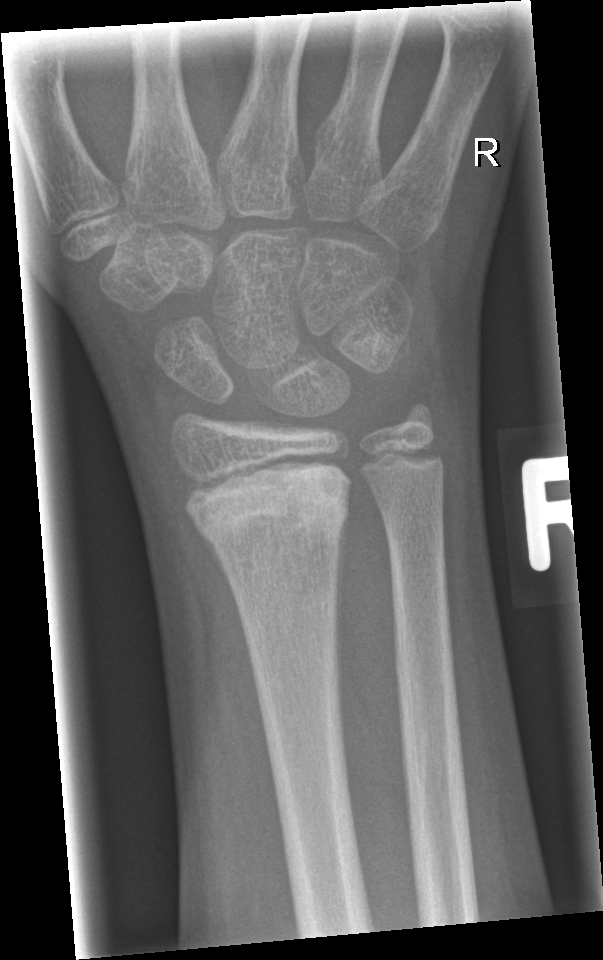 PA/AP; right wrist X-ray; age 10.9 y, girl; follow-up; 603 x 960 px:
Q: Bone density?
A: Decreased bone density (osteopenia)
Q: AO code?
A: Fracture classified AO/OTA 23r-E/2.1
Q: Is there periosteal reaction?
A: Periosteal reaction identified at (191, 518, 241, 618); (333, 511, 348, 691)
Q: Locate any fractures.
A: Bone fracture identified at (184, 453, 353, 558)